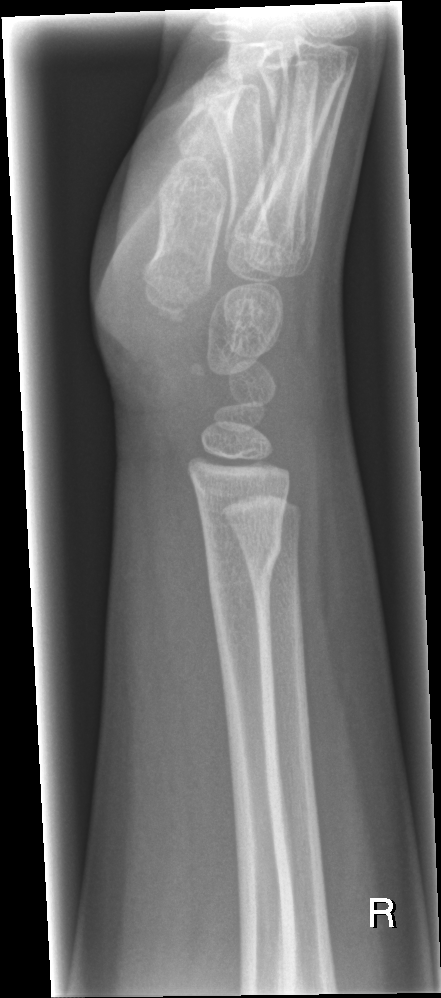

Lat projection; right wrist pediatric wrist radiograph:
Q: Is there a fracture?
A: Fx identified at 200,526,286,580